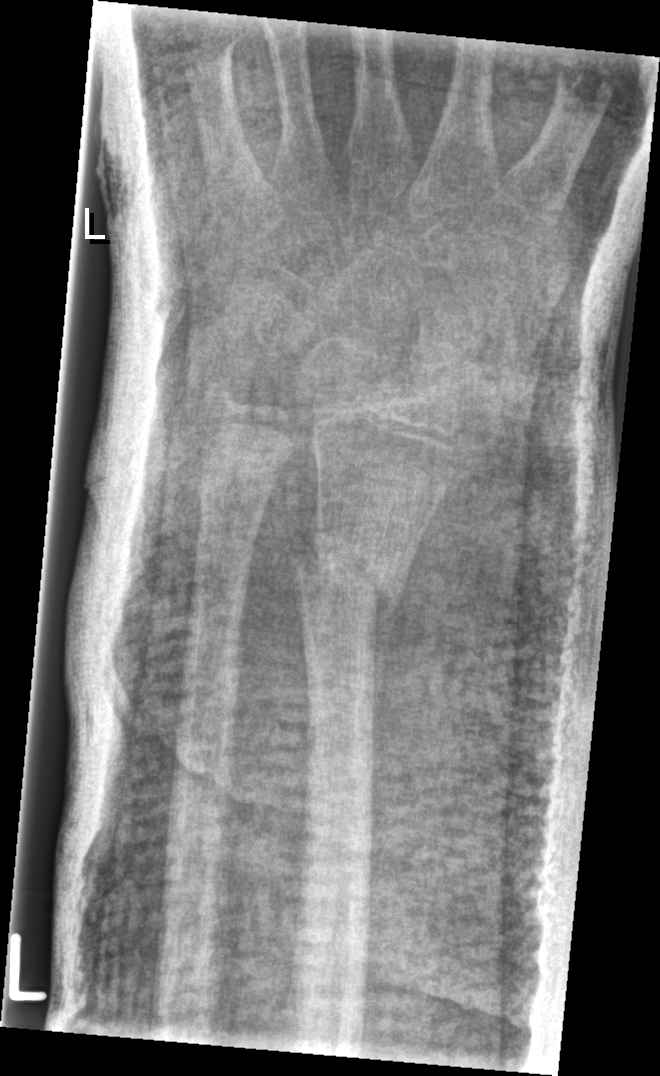 Posteroanterior projection · left wrist radiograph · pediatric patient (female, age 9.8) · 660 x 1076 px:
  fracture: 1 @ bbox(288, 540, 409, 622)